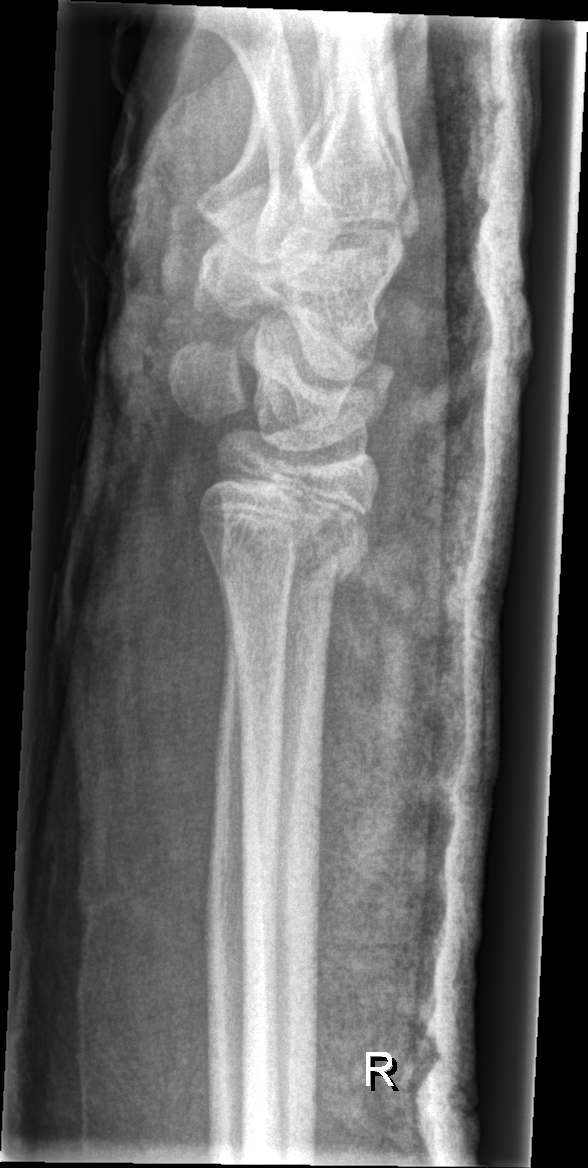 Lateral view; R wrist radiograph; pediatric patient (female, age 16); follow-up; in cast; image width 84.7 mm; image size 588x1168:
One fracture at 211 485 375 602.